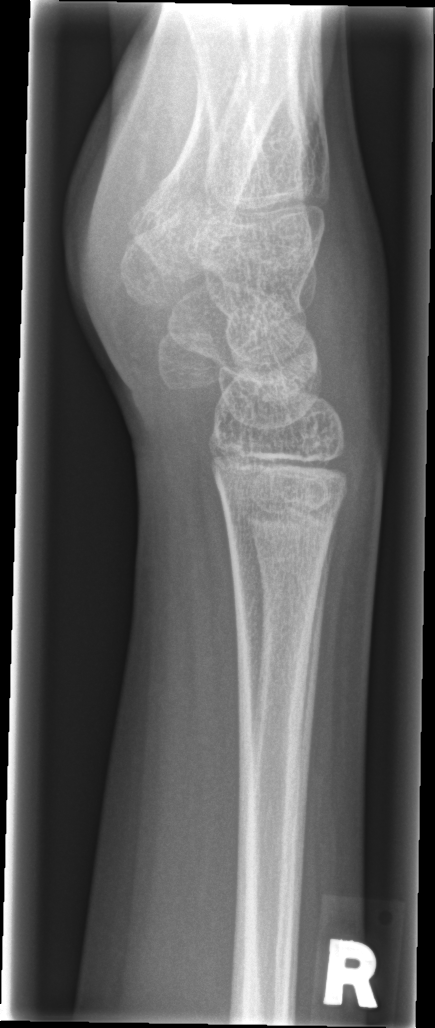 Rt plain radiograph of the wrist, lat view, 12-year-old boy, 62.6 mm image width:
FINDINGS — No Fx annotated.